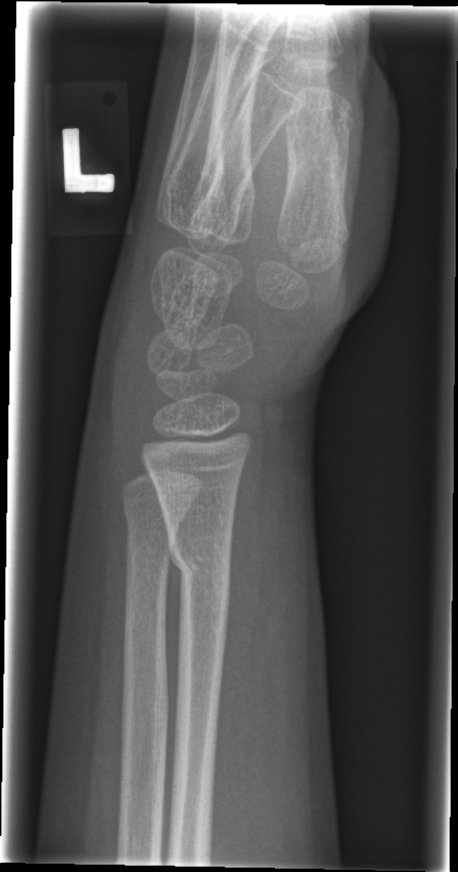

Lateral; L plain radiograph of the wrist; age 5.9 y, girl; image width 66.0 mm.
AO/OTA = 23-M/2.1
Bone fracture = 2 @ bbox(163, 525, 236, 608) bbox(120, 493, 193, 544)